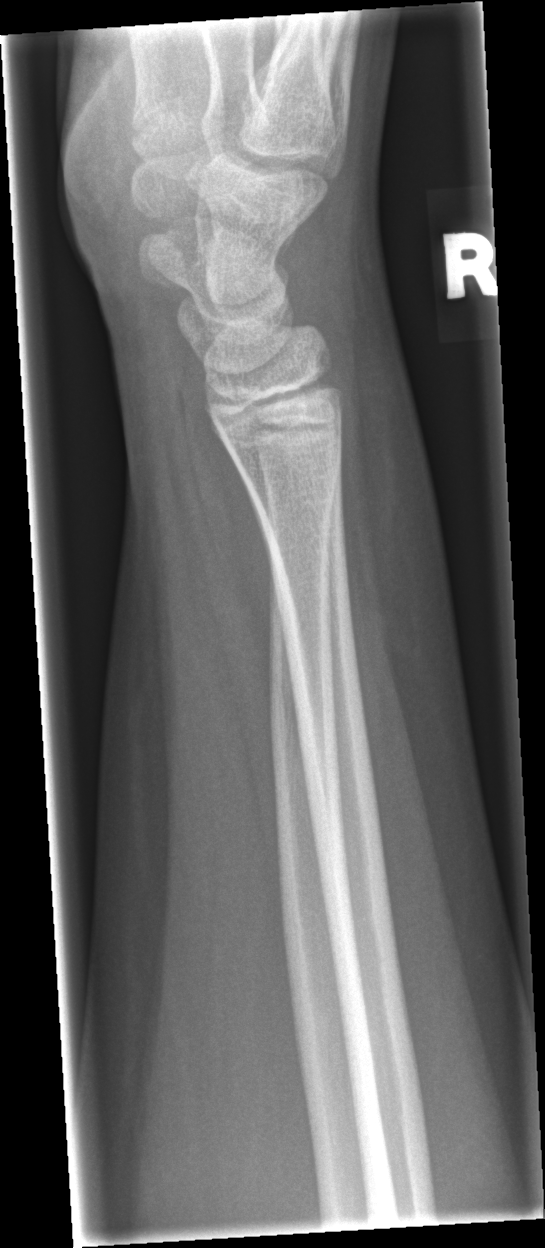

Lateral view · R wrist X-ray · male, 13.5 yo · image width 78.5 mm —
fracture = none labeled